Lt pediatric wrist radiograph; frontal; 8y M; cast present. 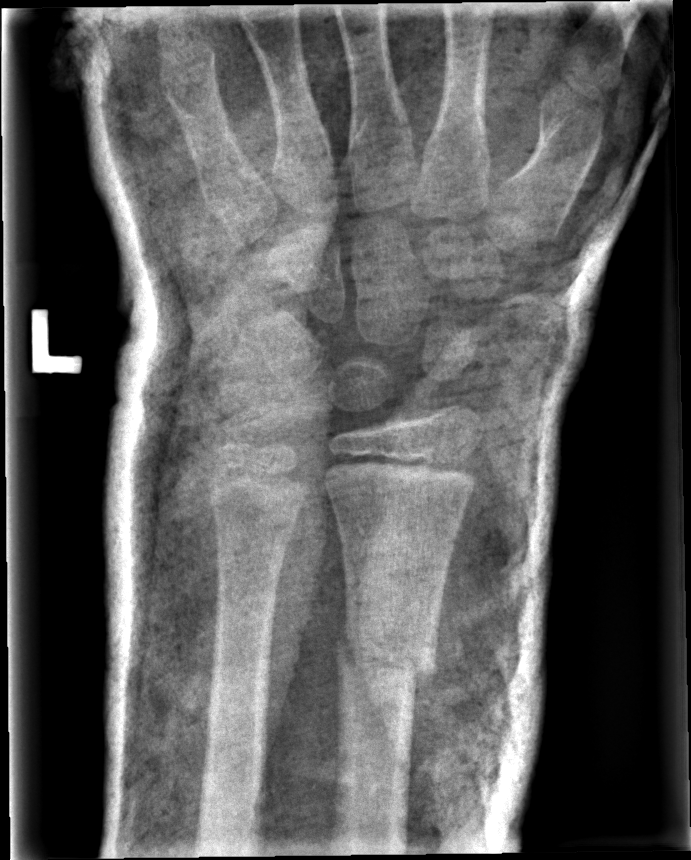 ao: 23r-M/3.1; 23u-M/2.1
fracture: 1 @ [x1=331, y1=621, x2=442, y2=693]